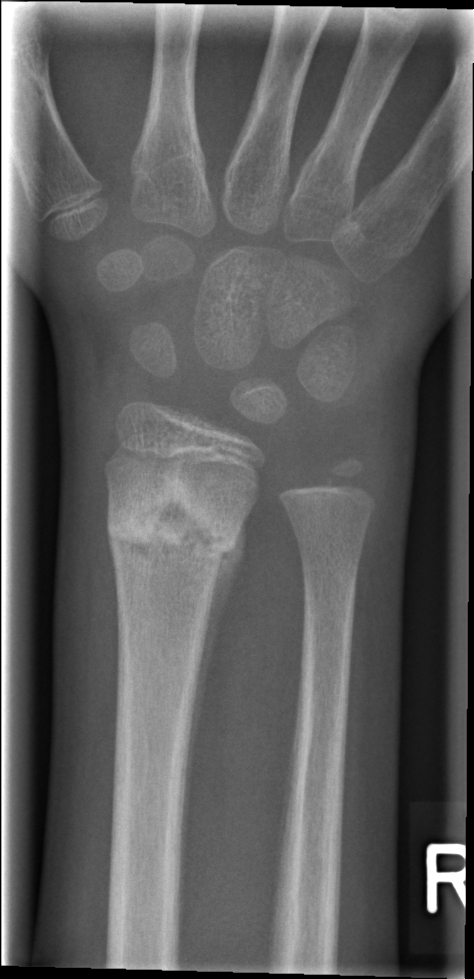
PA view · right wrist X-ray · age 8.8 y, male · follow-up study —
AO classification = 23r-M/3.1
Periosteal thickening = (184, 513, 250, 797)
Osteopenia = present
Bone fracture = (102, 470, 248, 571)